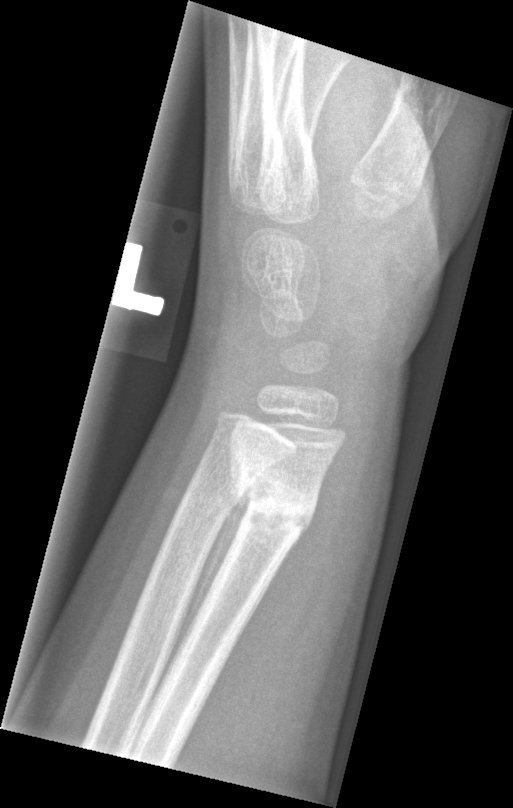
Left wrist pediatric wrist radiograph, lateral view, image 73.9 mm wide —
  osteopenia: present
  periostealreaction: 1 @ 174,454,255,662
  fracture: 1 @ 228,441,321,549